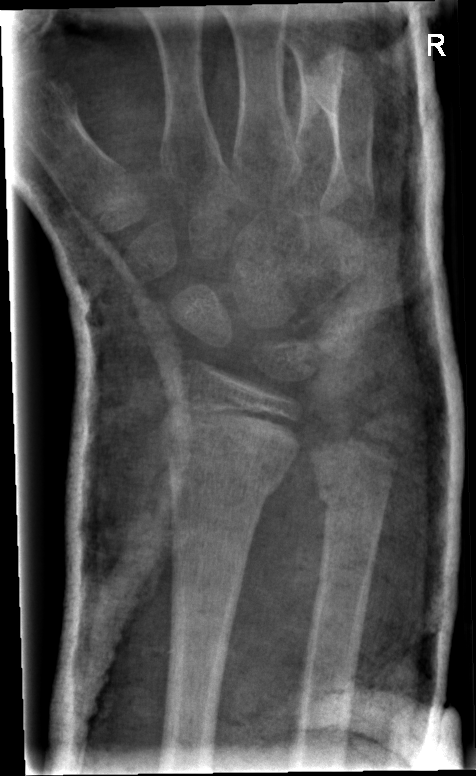 Right wrist radiograph; AP projection; age 6.3 y, female; imaged through cast; image width 68.5 mm —
Bone fracture: 2 @ [x1=154, y1=401, x2=296, y2=508], [x1=313, y1=470, x2=394, y2=528]